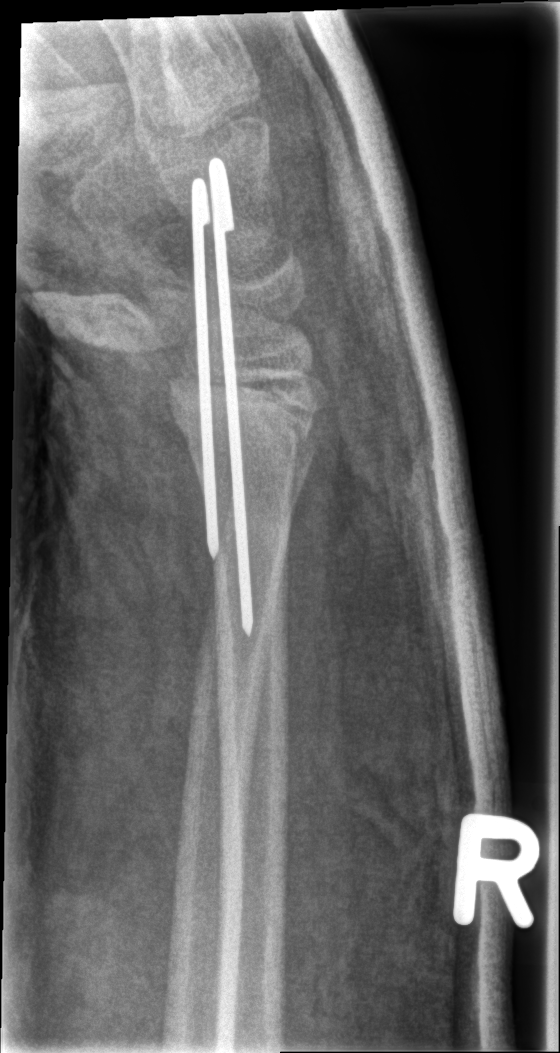 Right wrist radiograph; lat projection; follow-up; in cast; image 80.6 mm wide:
Q: Any metal present?
A: Metallic hardware identified at (left=211, top=159, right=255, bottom=636) (left=191, top=179, right=220, bottom=558)
Q: AO code?
A: AO code 23r-E/2.1
Q: Fracture present?
A: Fracture — (left=156, top=355, right=324, bottom=467)